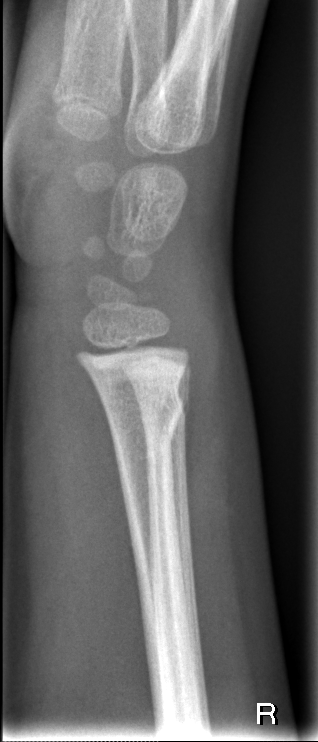

Lateral, right wrist plain film, pediatric patient (female, age 4.7), presentation radiograph
Boxes as x1,y1,x2,y2 (top-left / bottom-right, pixel units).
One soft tissue abnormality at [x1=178, y1=267, x2=257, y2=525].
AO code 23-M/2.1.
Fracture — [x1=104, y1=387, x2=184, y2=445].